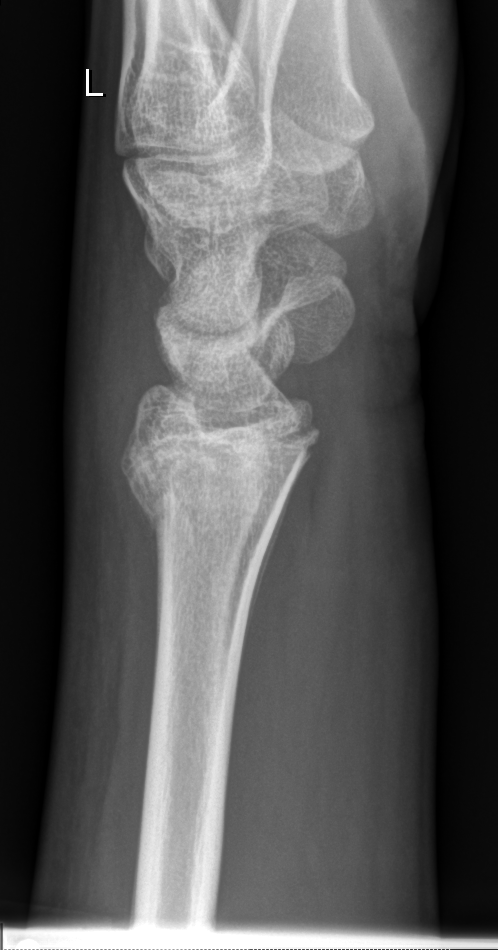
Lt wrist radiograph; lateral view; detector: Siemens; image width 71.7 mm; 498x950:
FINDINGS: (pixel coordinates, top-left origin, xyxy) Bone fracture identified at [x1=118, y1=434, x2=294, y2=542]. Periosteal reaction identified at [x1=236, y1=460, x2=306, y2=697].